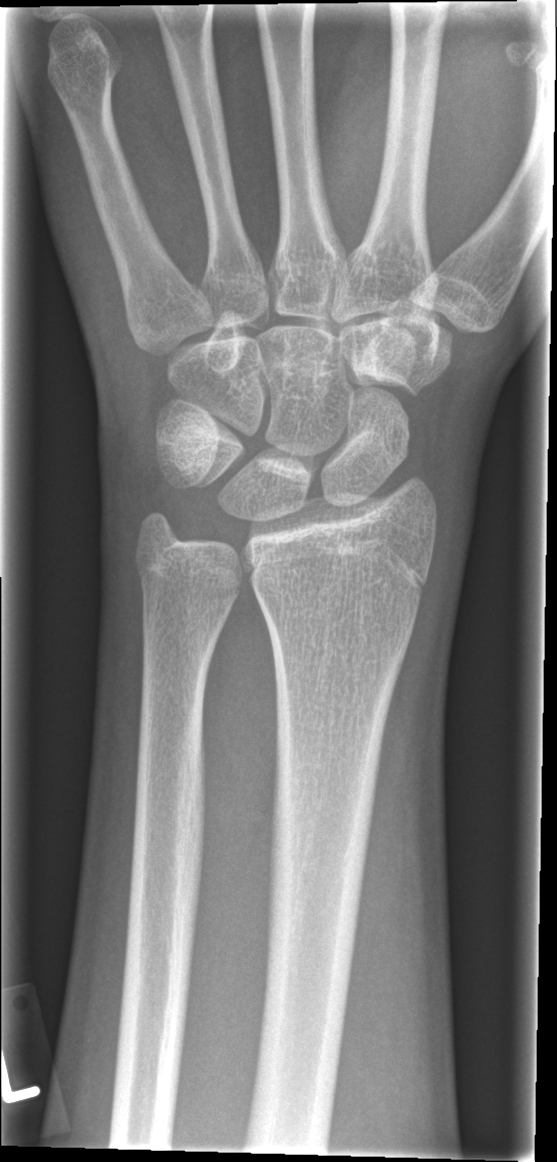 PA view; left wrist XR; image width 80.2 mm; 557 x 1162 px
Fx = none labeled